Lat projection · right wrist X-ray · initial study · 64.1 mm image width.
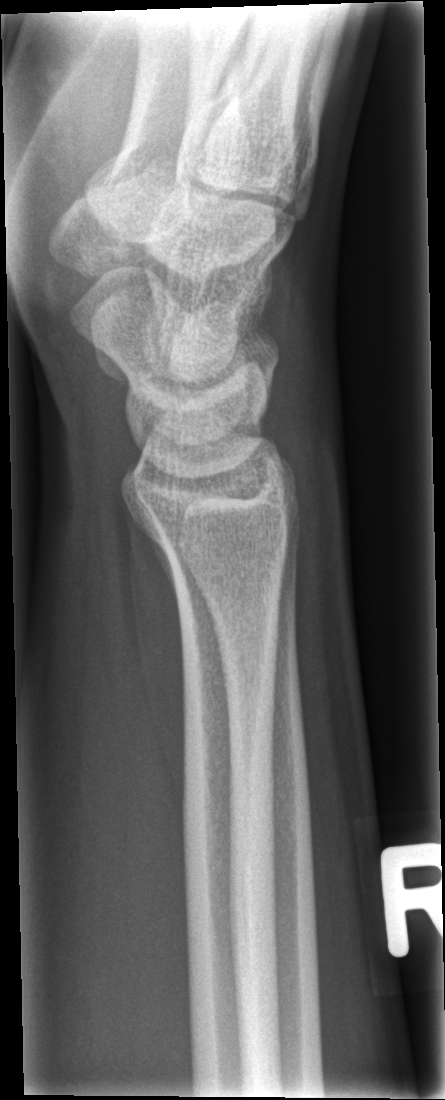
FINDINGS: No fracture annotation.